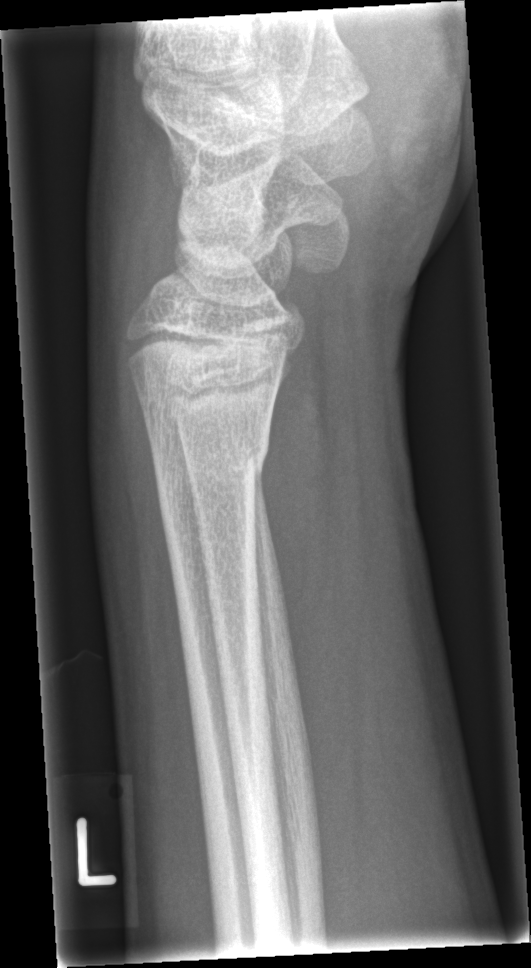 Lateral view; left wrist XR; boy, 14.1 yo; presentation radiograph; Siemens; image 76.5 mm wide; image size 531x968:
(boxes as x1,y1,x2,y2 (top-left / bottom-right, pixel units))
Fx: 1 @ bbox(148, 433, 272, 508)
AO/OTA: 23r-M/2.1